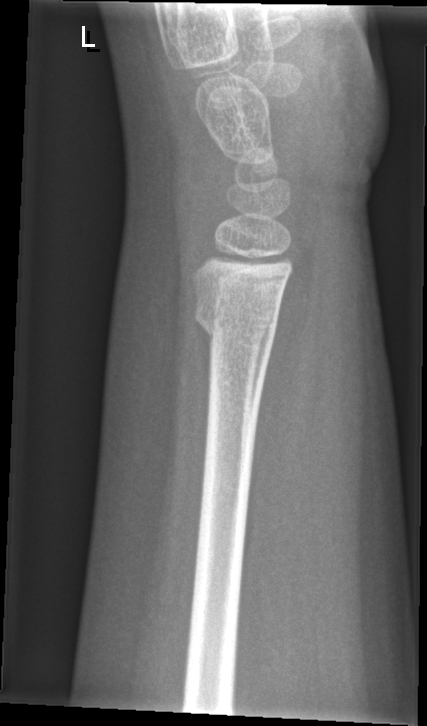

Lateral; left wrist plain film; 5.6-year-old female:
FINDINGS — (bounding boxes in image-pixel xyxy) AO code 23-M/2.1. Fx: <191,291>-<279,343>.